Right wrist pediatric wrist radiograph; PA view; girl, 11.1 yo; follow-up.

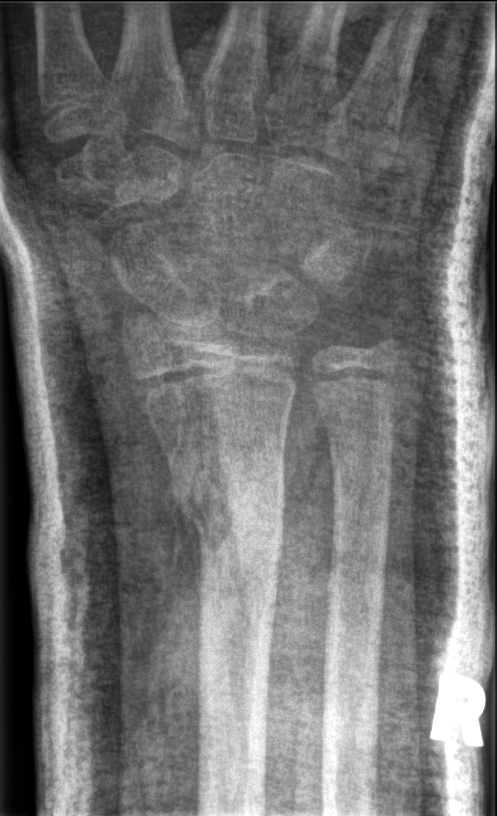

AO code 23r-M/3.1; 23u-M/2.1.
One Fx at bbox(166, 446, 290, 547).